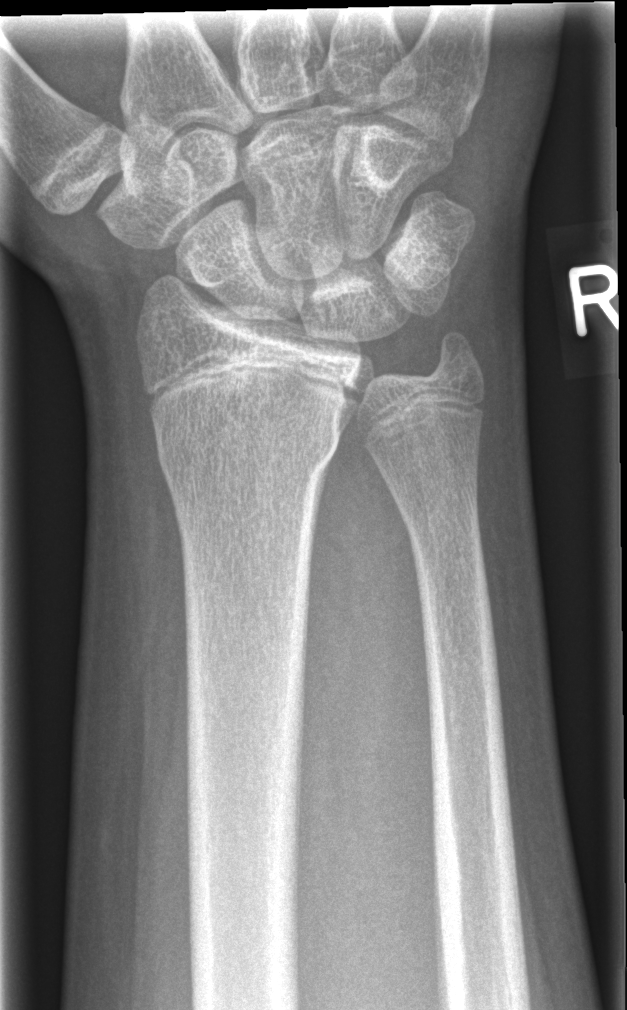 Right wrist radiograph · posteroanterior view:
FINDINGS — (boxes as x1,y1,x2,y2 (top-left / bottom-right, pixel units)) Fracture: <150,398>-<346,483>.